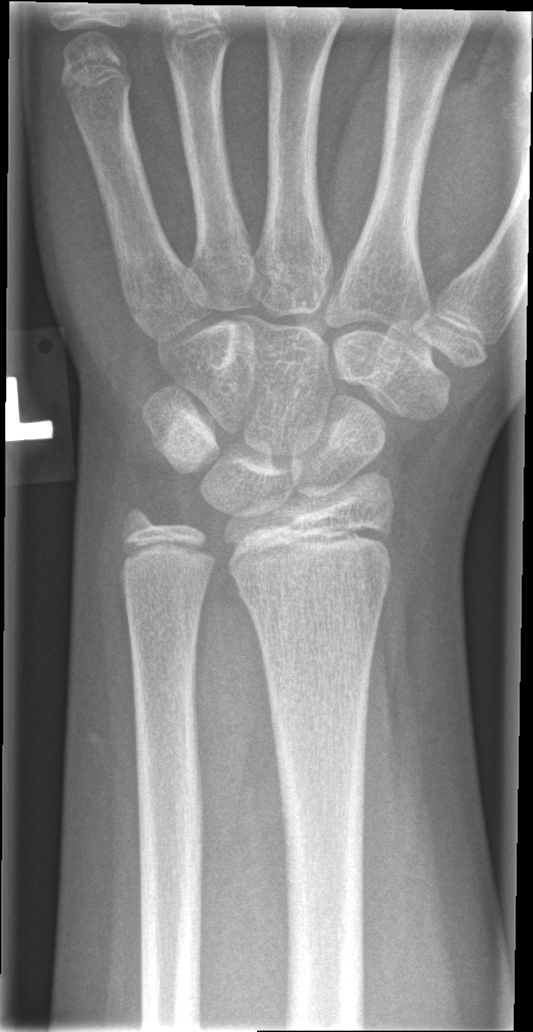 Frontal projection; left wrist X-ray; female, 9.9 yo; image width 76.8 mm; 533 by 1032 pixels:
FINDINGS — Fracture classified AO/OTA 23r-M/2.1. Fx: 232 556 397 616.